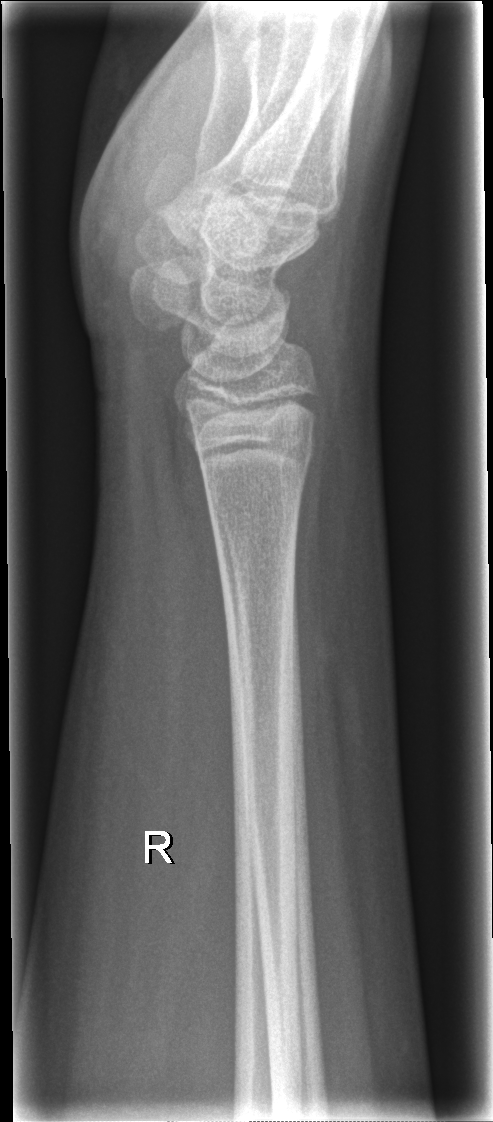
Lat view, Rt plain radiograph of the wrist, image size 493x1122
# bounding boxes in image-pixel xyxy
fracture: 1 @ 193,428,319,487